Right wrist plain film; lateral view; pediatric patient (female, age 17.2); 453 x 854 px.

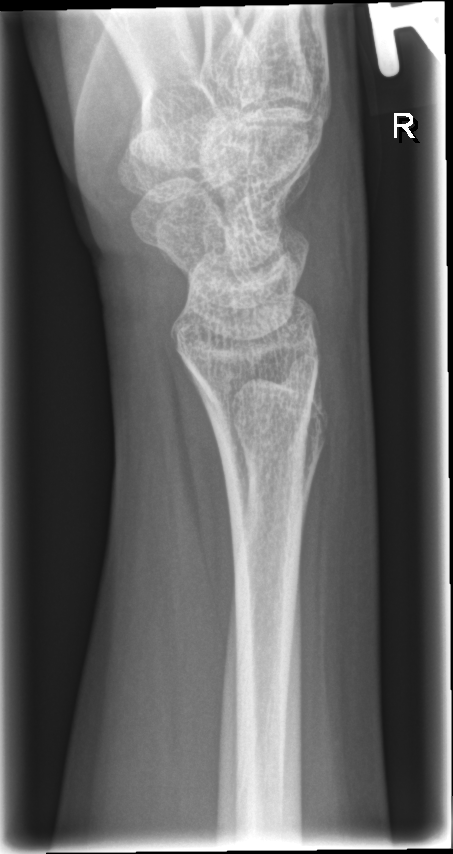

fracture: none labeled